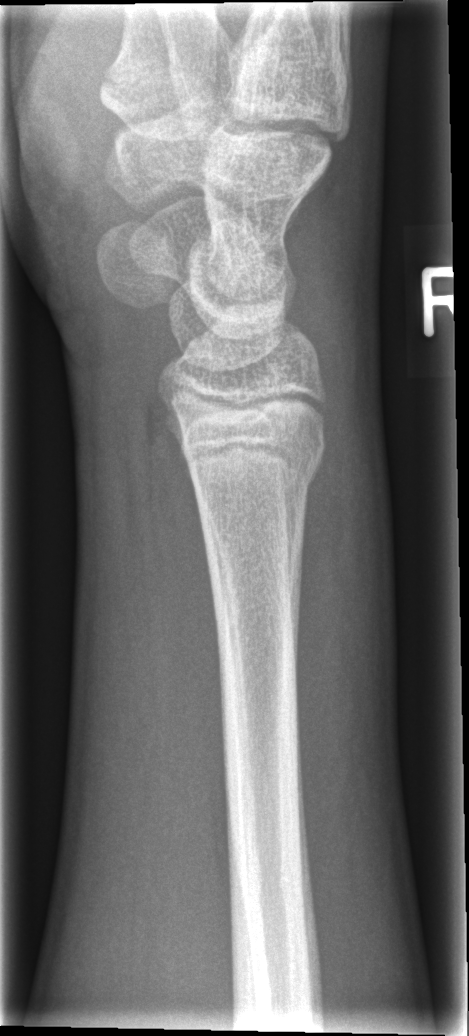 Right wrist plain film · lat · presentation radiograph:
Q: Pronator fat-pad sign?
A: Pronator quadratus fat-pad sign identified at [x1=131, y1=362, x2=229, y2=839]
Q: Any fracture seen?
A: Bone fracture identified at [x1=182, y1=426, x2=332, y2=511]